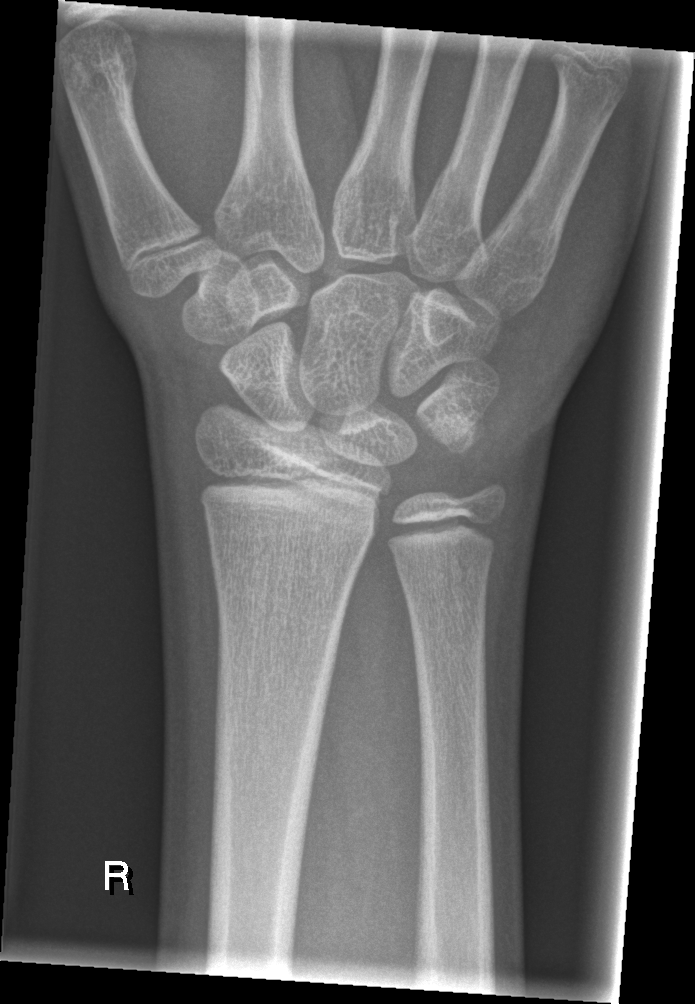
Posteroanterior view, Rt wrist X-ray, 12.2-year-old boy, Siemens
Q: Locate any fractures.
A: No fracture labeled